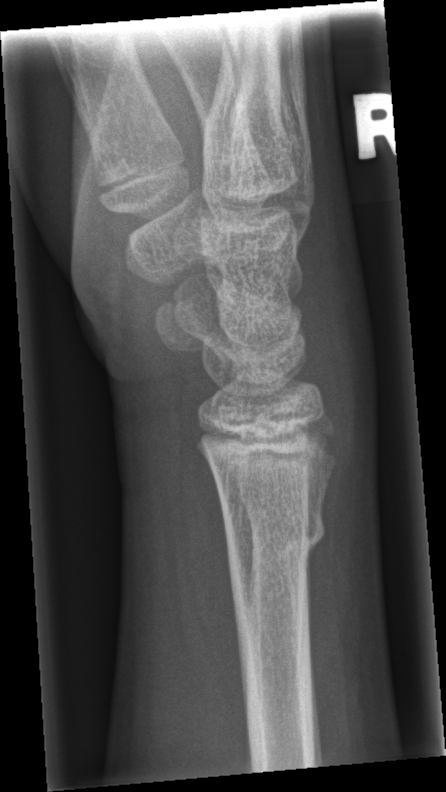
R pediatric wrist radiograph, lateral projection, index exam —
Bone fracture = 1 @ (223, 503, 328, 561)
Pronator quadratus fat-pad sign = 1 @ (179, 448, 242, 718)